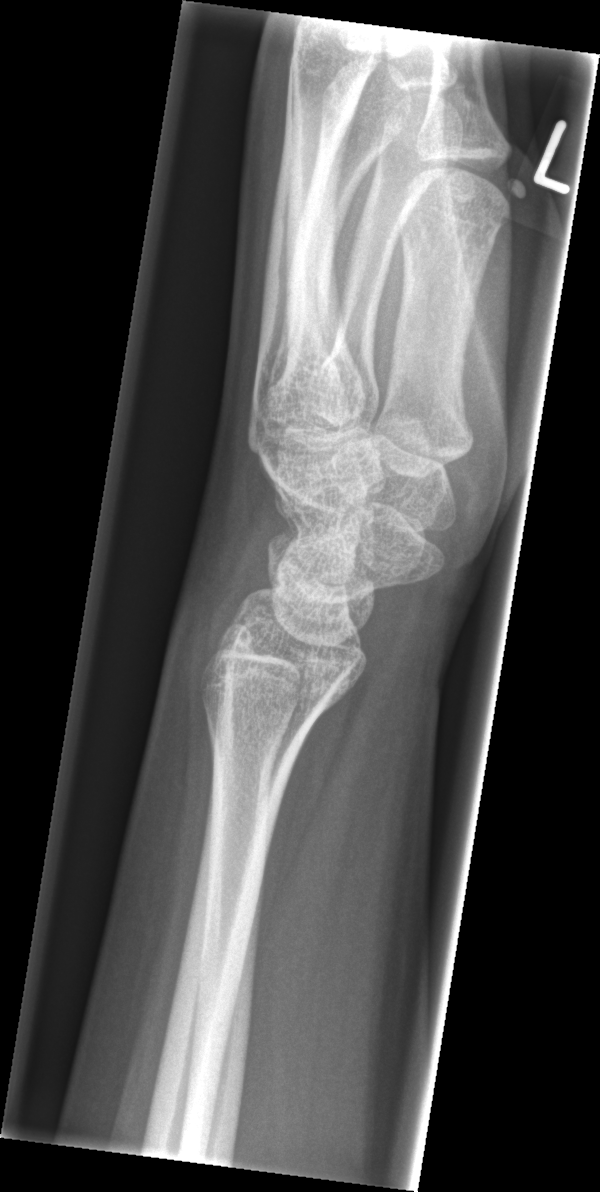 Lateral view · left wrist pediatric wrist radiograph · 17.2-year-old female —
Fx: none labeled